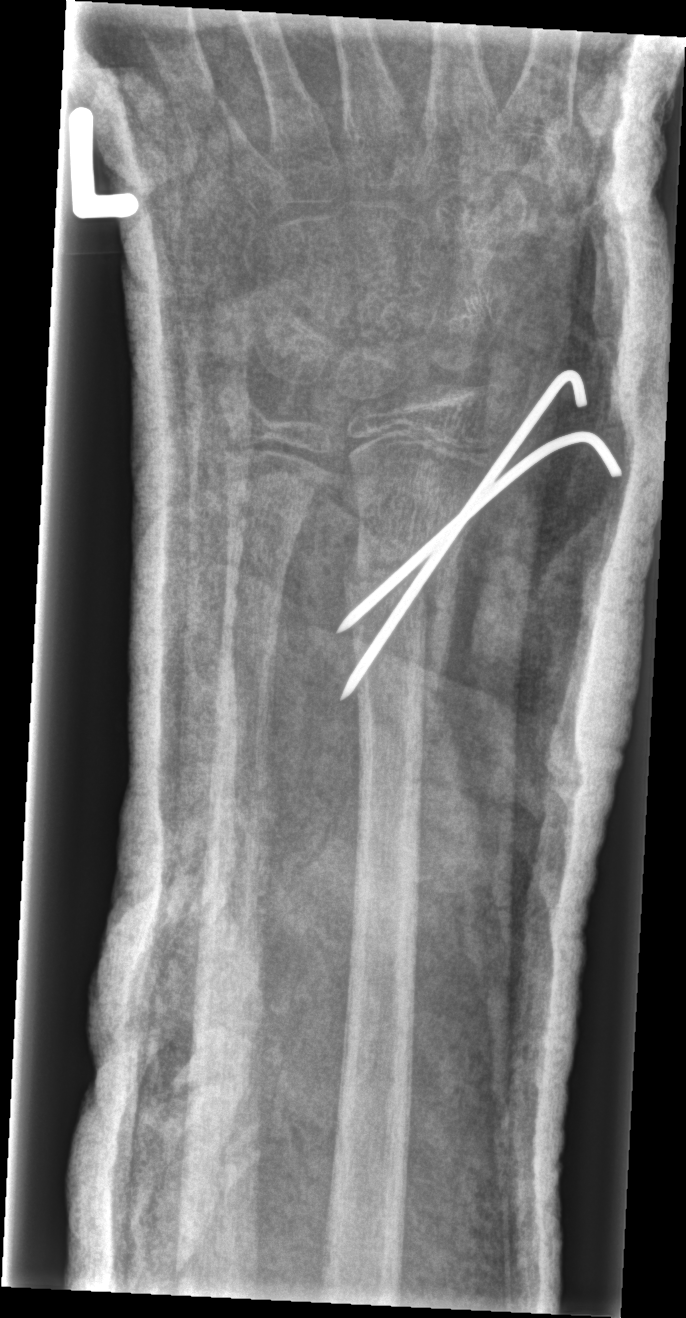
PA; Lt pediatric wrist radiograph; cast in situ; detector: Siemens:
AO code = 23r-M/3.1; 23u-M/2.1
Metal = <336,368>-<608,701>
Fx = <335,542>-<467,638>